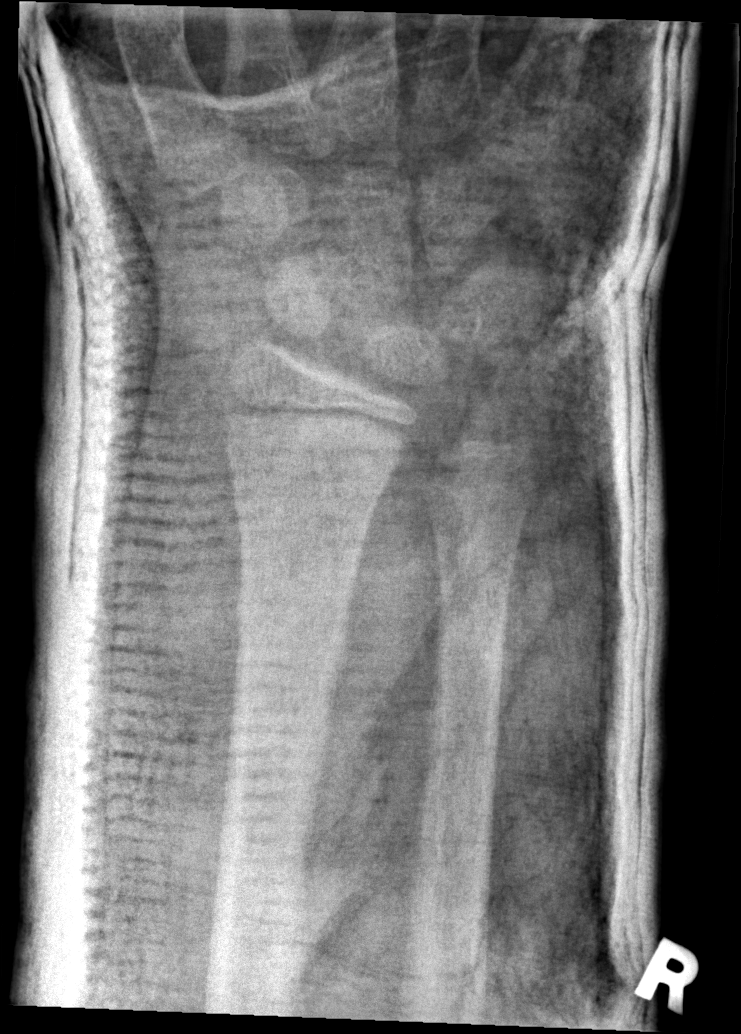
R plain radiograph of the wrist | posteroanterior view | follow-up study | cast present | 741 by 1034 pixels —
Fx: present but not clearly seen in this view.